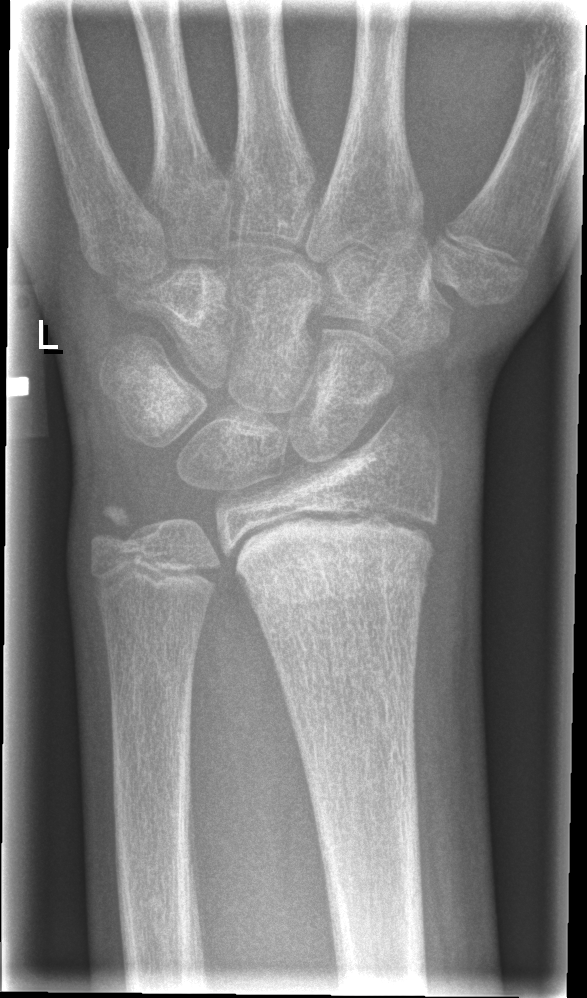

AP view · L plain radiograph of the wrist · follow-up study
  fracture: 2 @ 223,526,435,607 | 85,495,156,560
  osteopenia: present